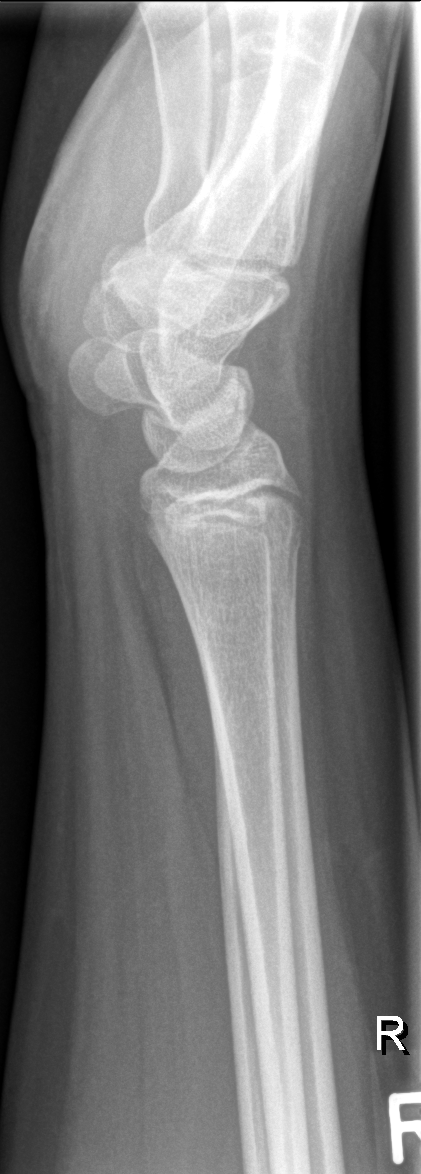
Lateral projection · right wrist radiograph · 421x1174 —
(pixel coordinates, top-left origin, xyxy)
Fracture: [x1=152, y1=514, x2=308, y2=584]